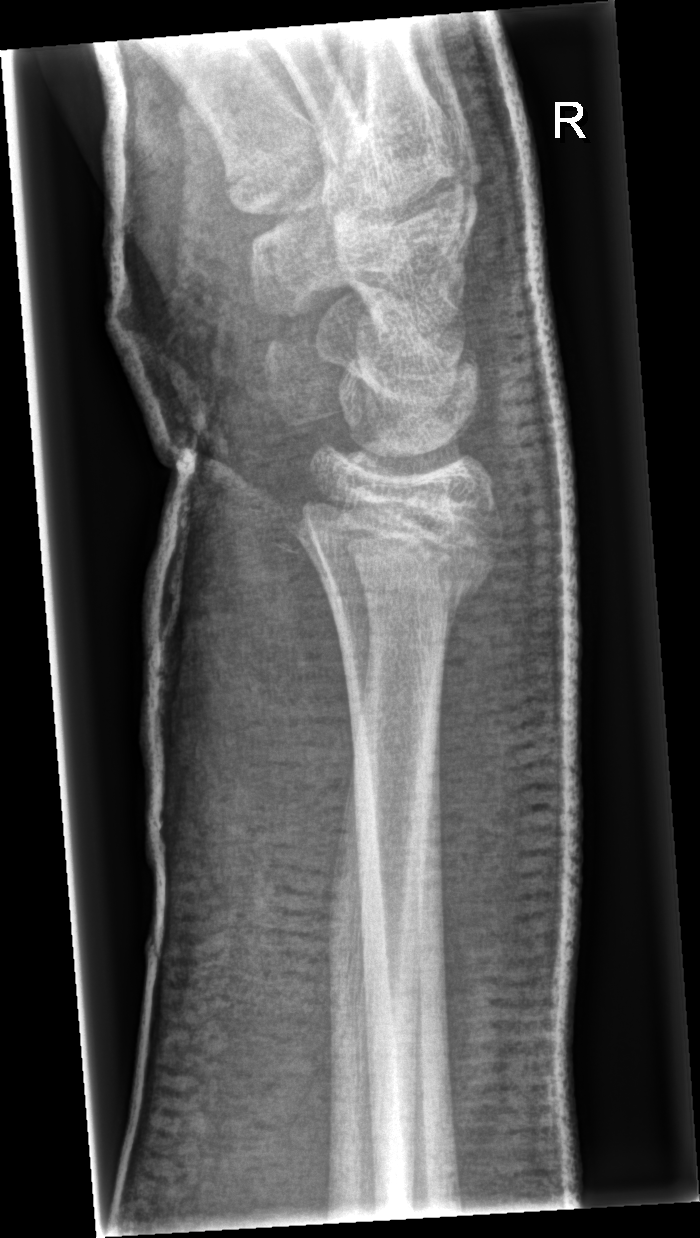
Lat, right wrist plain film, male, 16.1 yo, in cast, acquired on Siemens, 100.8 mm image width
fracture: 1 @ <298,471>-<507,630>
AO/OTA: 23r-E/2.1; 23u-E/7